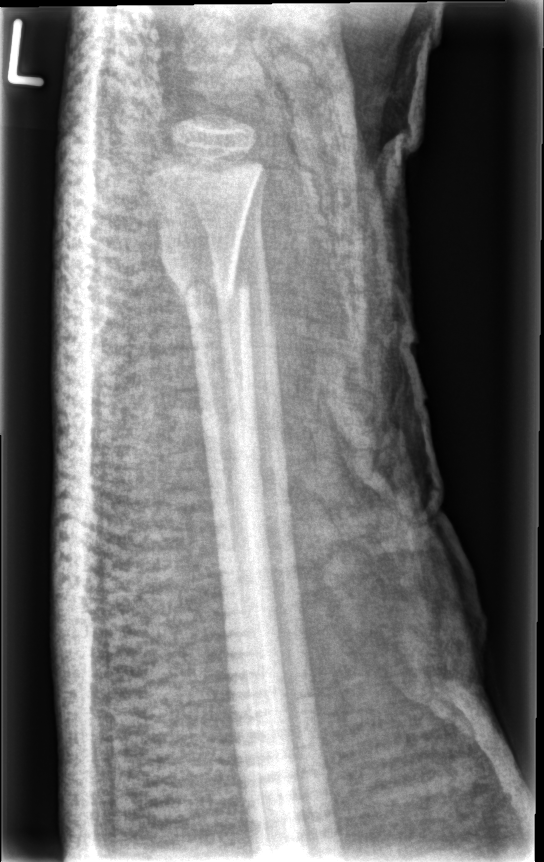 Lat view | left wrist radiograph | follow-up study | detector: Siemens:
FINDINGS: Fracture identified at <157,249>-<254,320>, <195,199>-<269,252>.